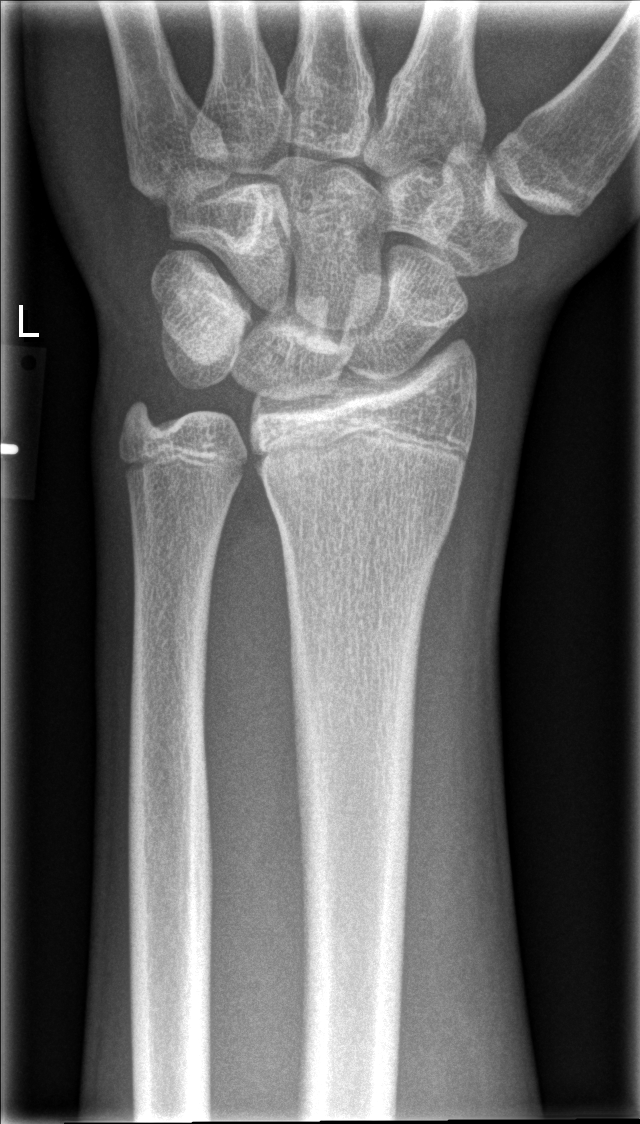

L wrist radiograph · frontal projection · 17.8-year-old boy · detector: Siemens.
Findings: Fx: present but not clearly seen in this view. AO code 23r-M/2.1.